Lateral, Lt wrist X-ray, 12.4y F, cast present — 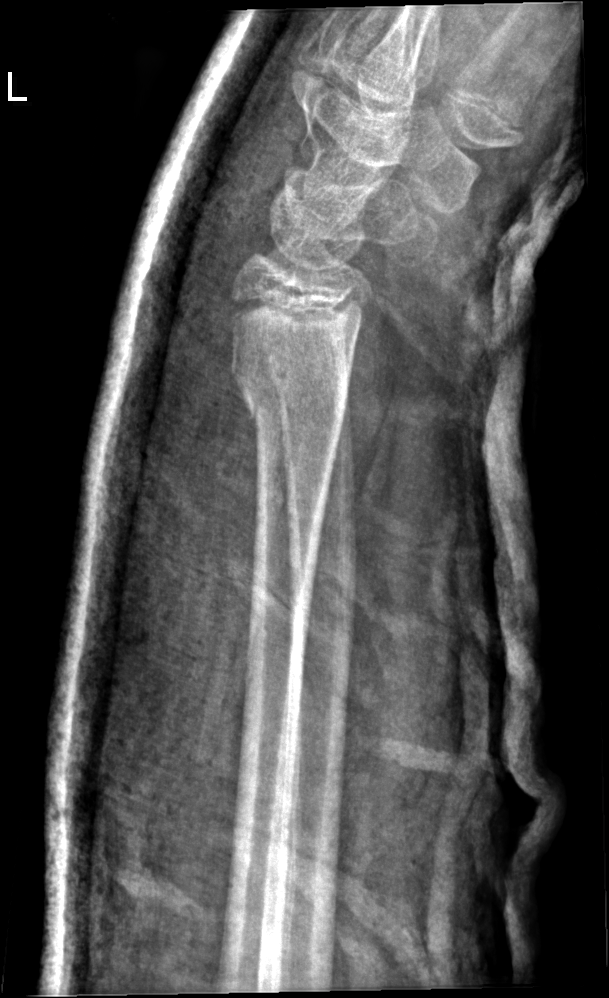 FINDINGS — AO code 23-M/2.1. One Fx at bbox(229, 344, 351, 456).